Lat view; left wrist radiograph; follow-up study; cast in situ —

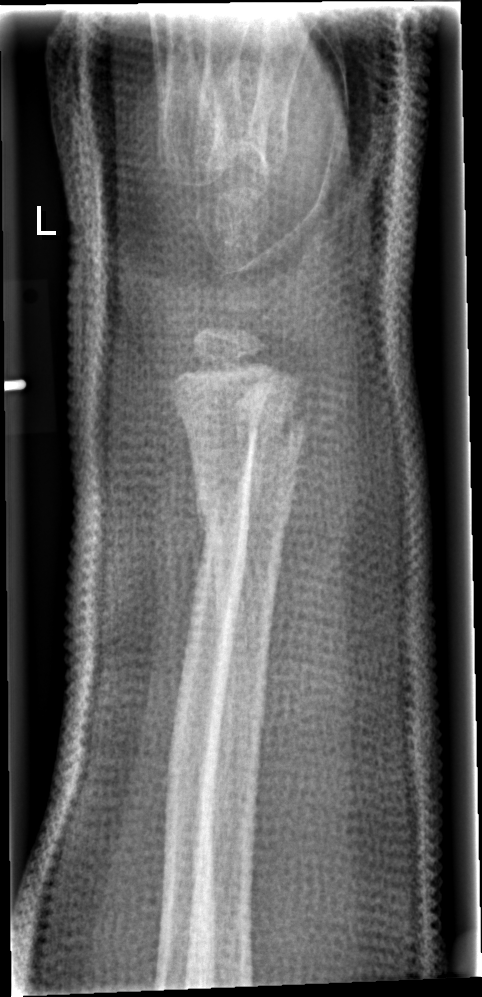
(coordinates are [x1, y1, x2, y2] in image pixels)
Bone fracture = 185,406,314,578